Left wrist radiograph, AP, pediatric patient (boy, age 15.3), follow-up: 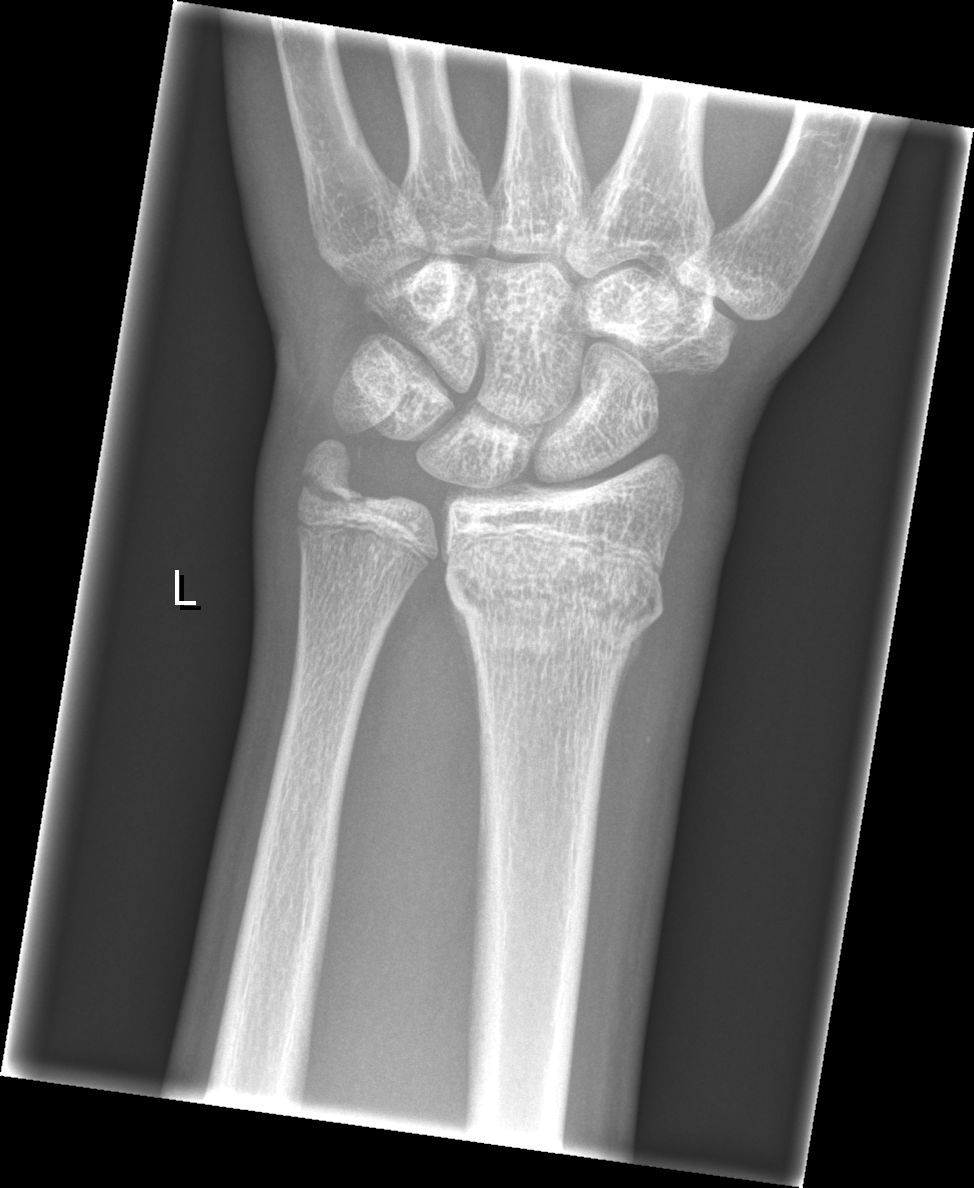

osteopenia: present
fracture: bbox(440, 541, 670, 665); bbox(296, 434, 377, 515)
periostealreaction: 2 @ bbox(602, 616, 651, 763), bbox(449, 591, 484, 745)